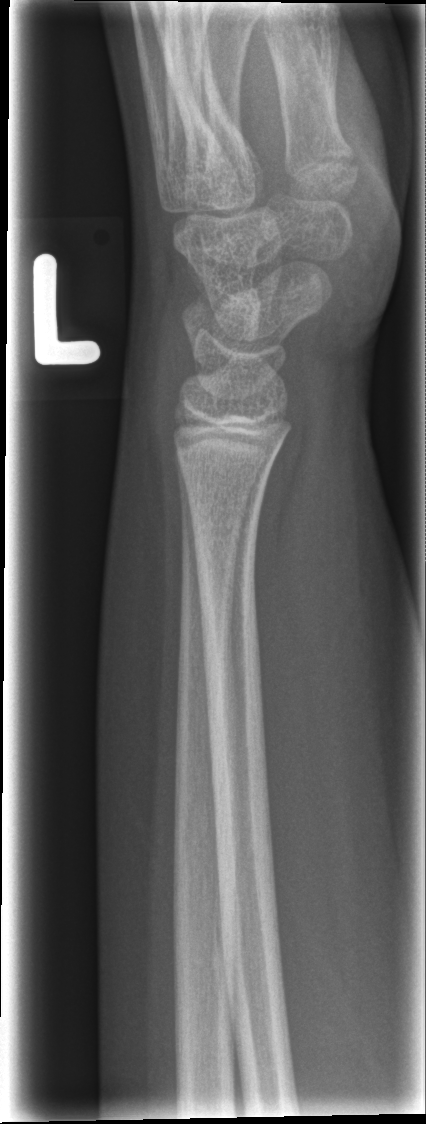

Lateral view, left wrist pediatric wrist radiograph:
fracture: none labeled